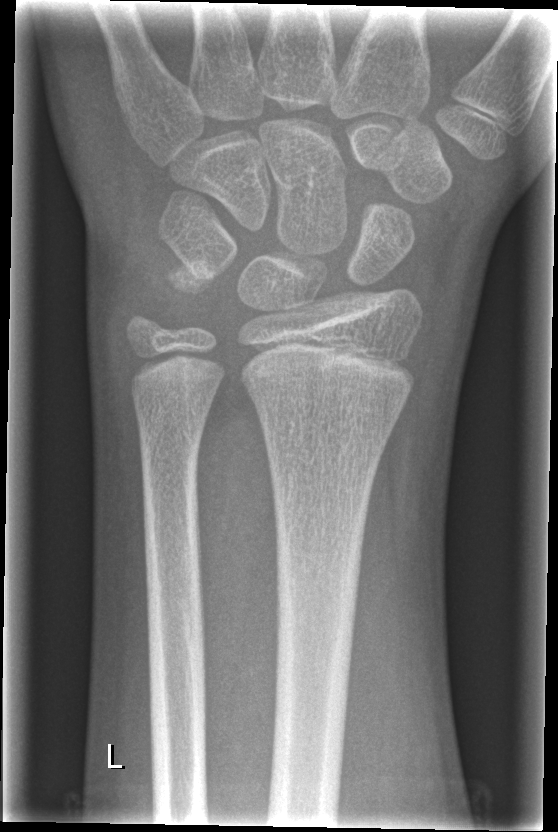
Left wrist radiograph, PA
Fx: none.